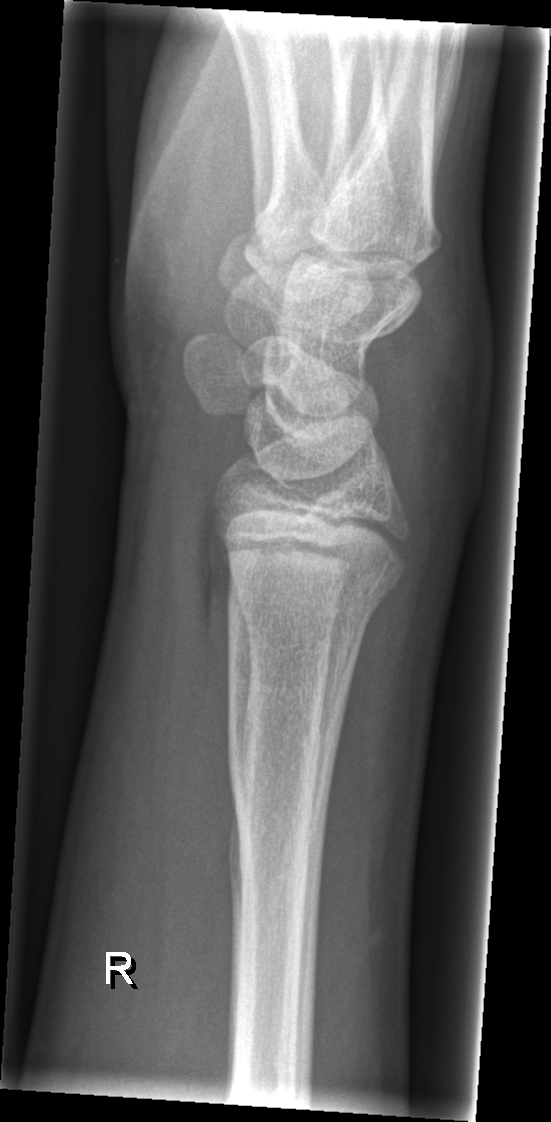
R plain radiograph of the wrist; lat view; presentation radiograph.
* Fracture identified at <225,553>-<406,634>.